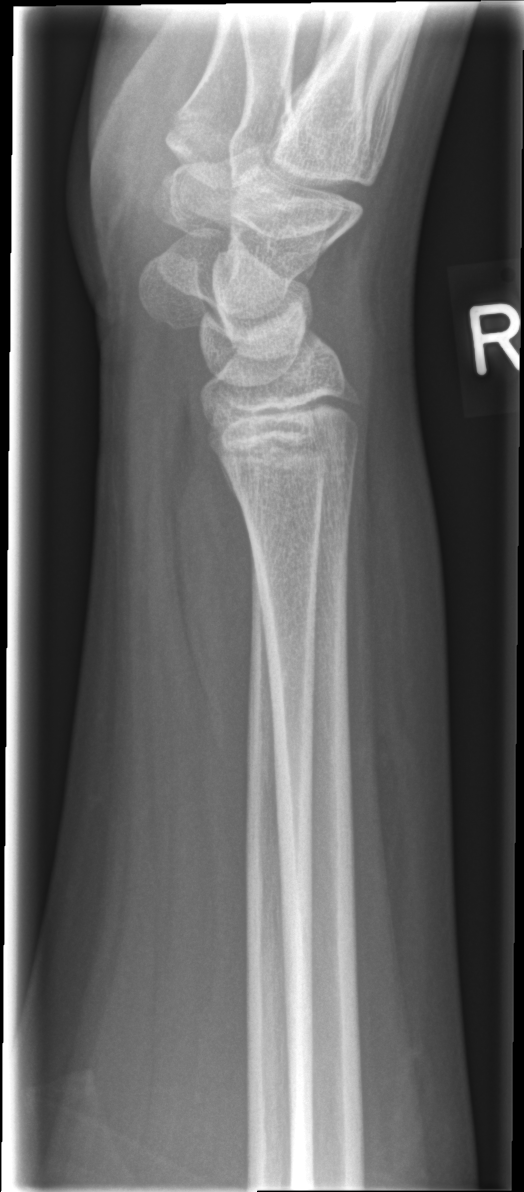 R wrist radiograph · lat projection · boy, 14.8 yo · index exam:
Fx: present but not clearly seen in this view
Pronator sign: 173 431 257 757
AO classification: 23-M/2.1